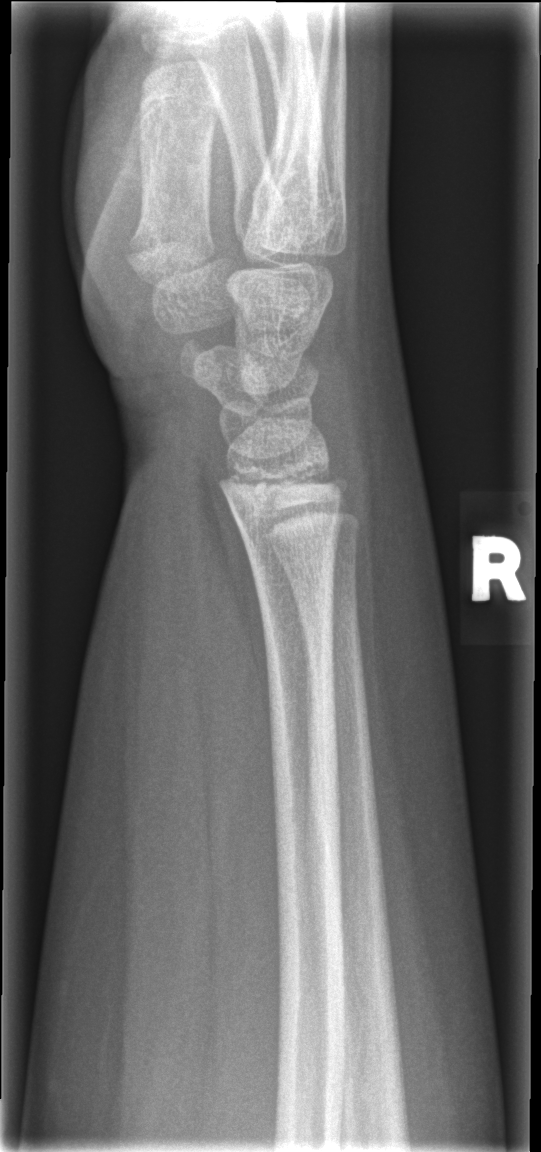 Lateral view | R wrist plain film | detector: Siemens —
Fracture: none labeled.